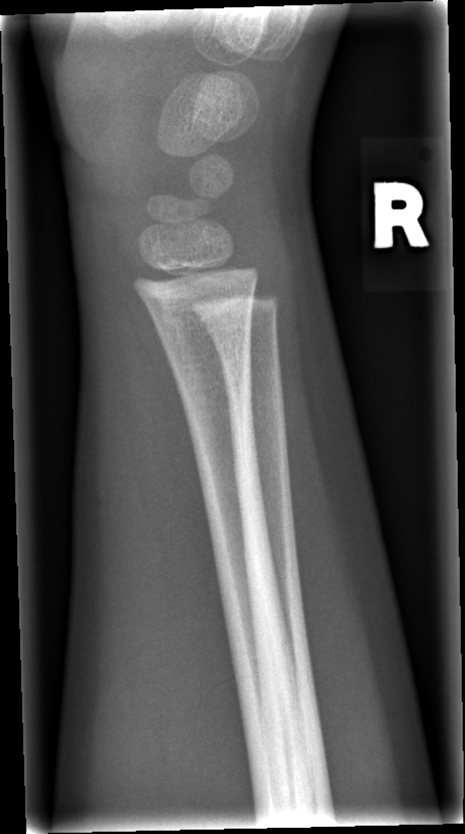
Right wrist plain radiograph of the wrist · lat projection · 5-year-old boy · acquired on Siemens:
bone fracture = none labeled